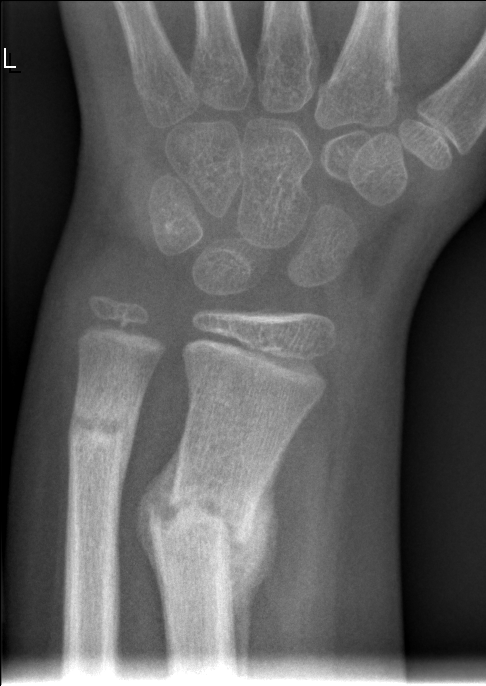 Left wrist X-ray | posteroanterior view | 5.5y F | follow-up | 486 by 686 pixels —
Fx — [x1=144, y1=484, x2=262, y2=559]; [x1=62, y1=395, x2=139, y2=456].
AO code 23-M/3.1.
Reduced bone mineral density.
Periosteal thickening: [x1=230, y1=466, x2=278, y2=680]; [x1=133, y1=444, x2=181, y2=629]; [x1=118, y1=396, x2=142, y2=503].